Left wrist plain film · age 13.8 y, boy · 532 by 754 pixels:
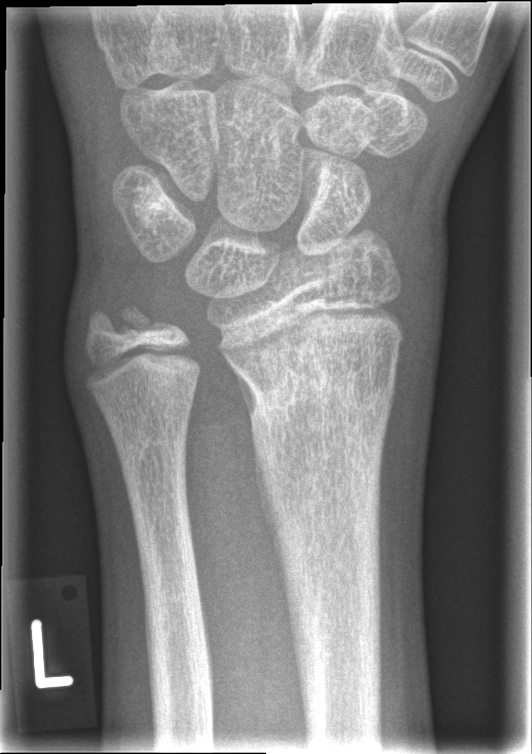
Bone fracture: 229 319 404 452; 81 298 171 355
Osteopenia: present
AO/OTA: 23r-E/2.1; 23u-M/3.1; 23u-E/7